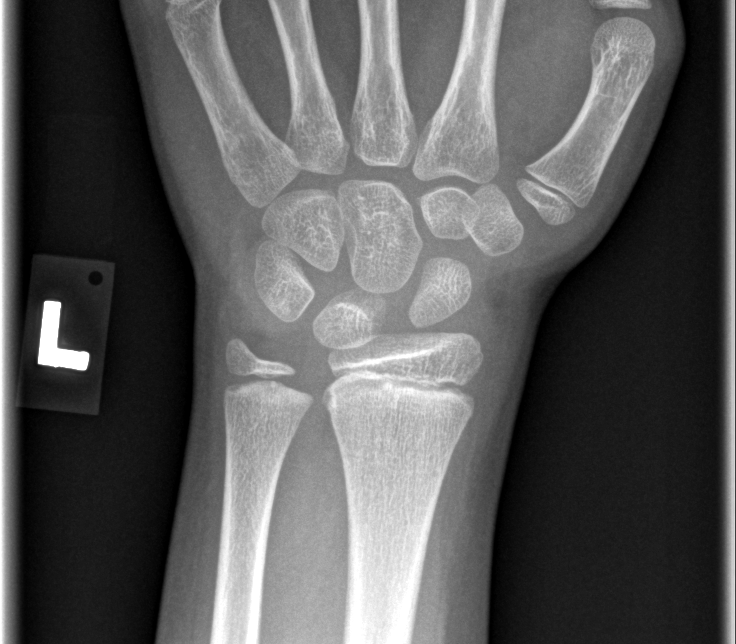 PA · L pediatric wrist radiograph · pediatric patient (girl, age 8.7) · presentation radiograph · acquired on Siemens.
Q: Any fracture seen?
A: No Fx annotated